Lat projection; left wrist XR; age 14.2 y, boy; imaged through cast 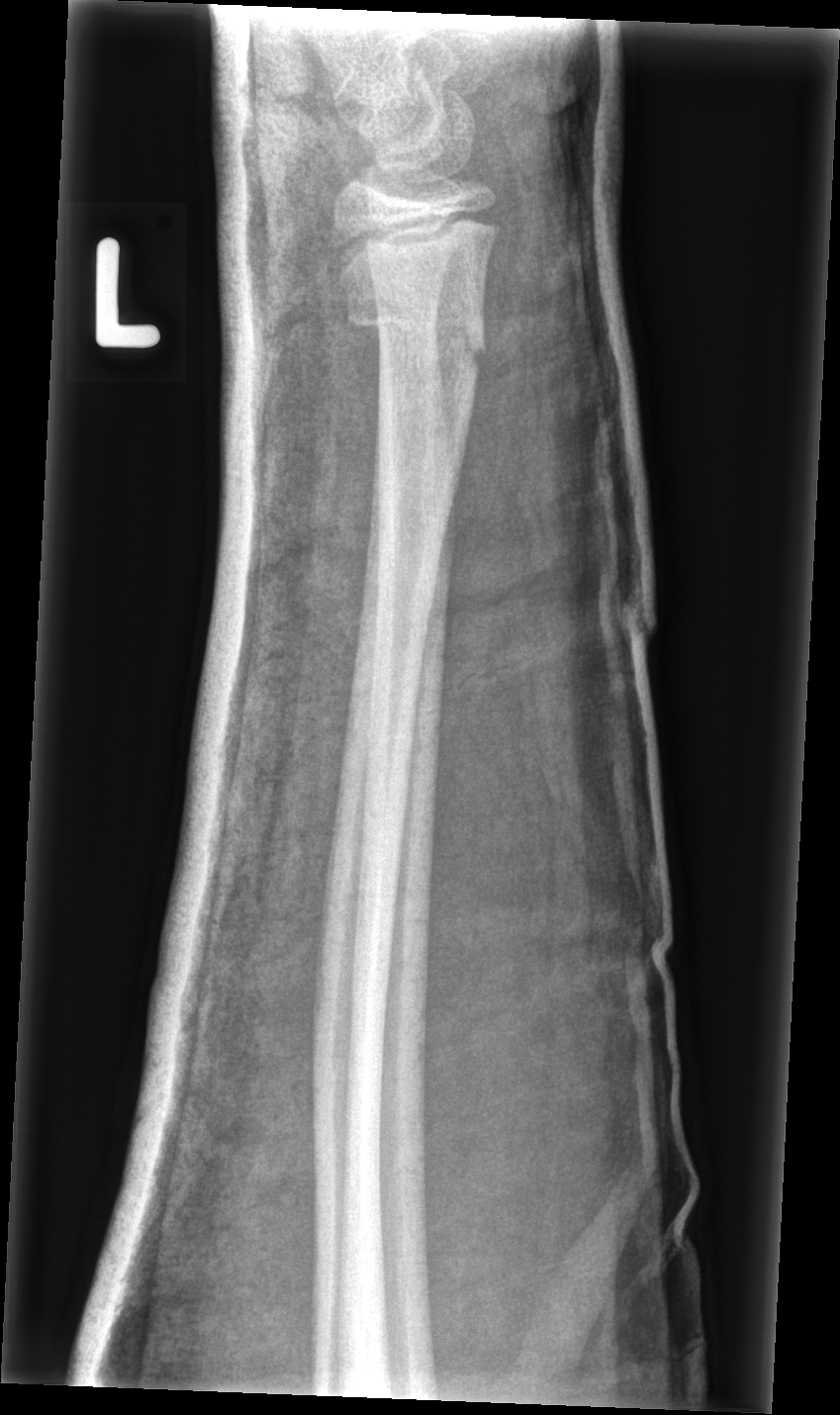
Q: Any fracture seen?
A: Fx identified at [343, 272, 490, 386]
Q: AO code?
A: AO code 23r-M/3.1; 23u-E/7